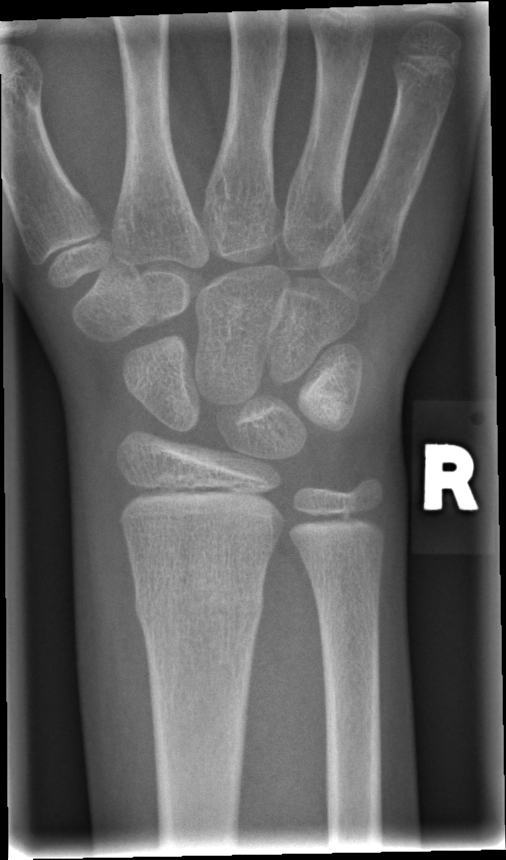
AP view · right wrist X-ray · 8y F —
  softtissue: [75, 447, 159, 797]
  fracture: [131, 572, 268, 631]